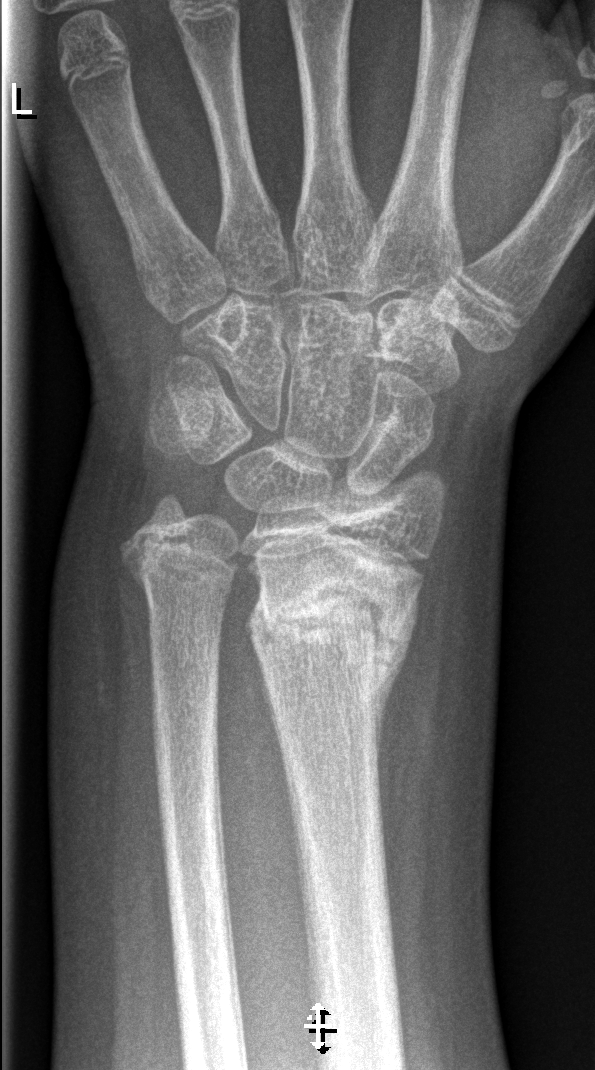
AP view | left wrist plain film | age 11.4 y, female | 595x1070 —
{"ao": "23-M/3.1", "fracture": "242,567,415,700 | 116,521,241,605", "osteopenia": "present"}